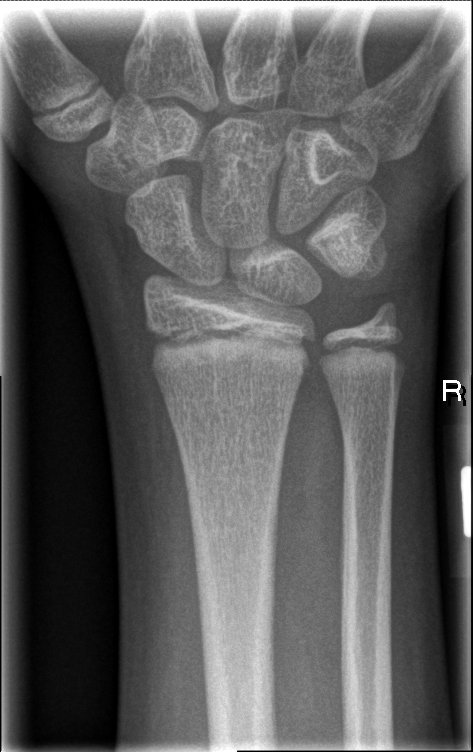
PA view | right pediatric wrist radiograph.
Fracture = none labeled